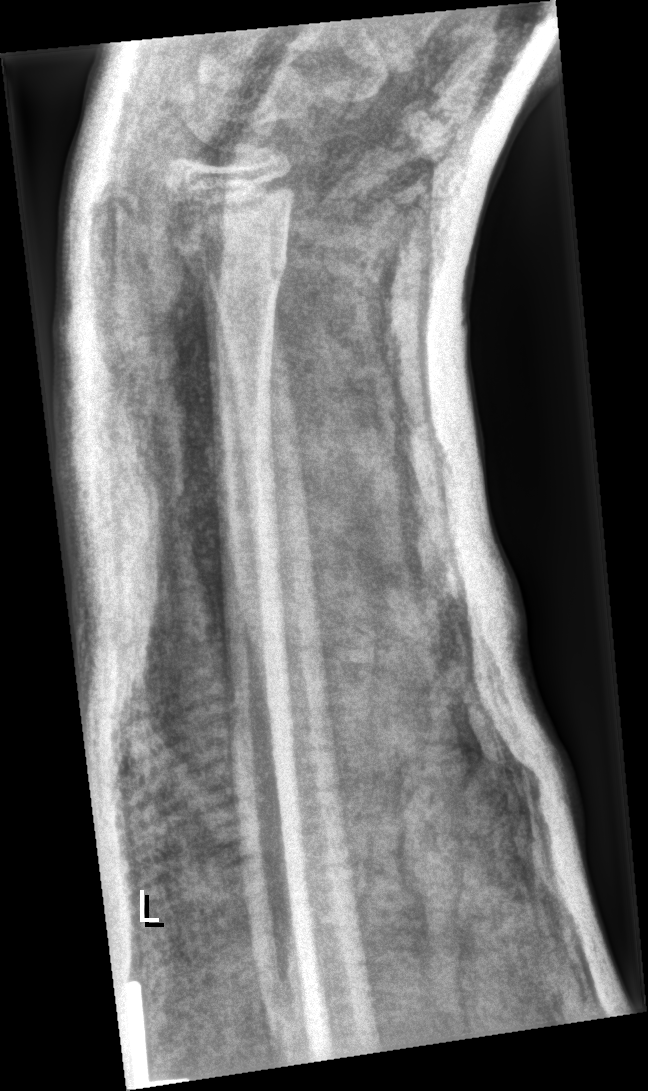

Lt pediatric wrist radiograph; lateral view; imaged through cast; Siemens:
FINDINGS — (pixel coordinates, top-left origin, xyxy) One fracture at [x1=178, y1=232, x2=291, y2=302].